Left wrist radiograph · PA/AP · 6.4y F.
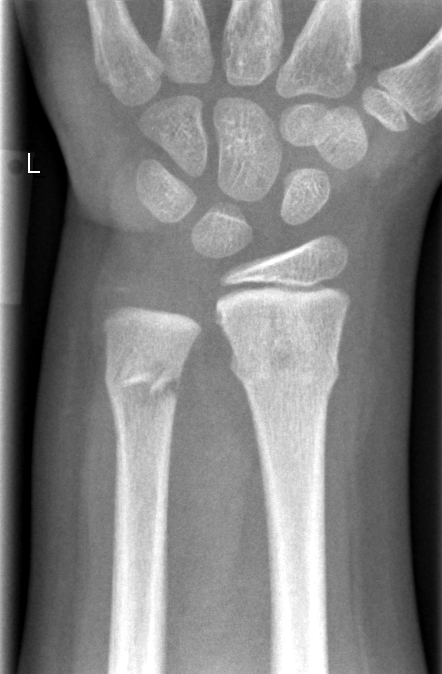 Two fractures at [226, 320, 342, 399]; [100, 341, 187, 418].